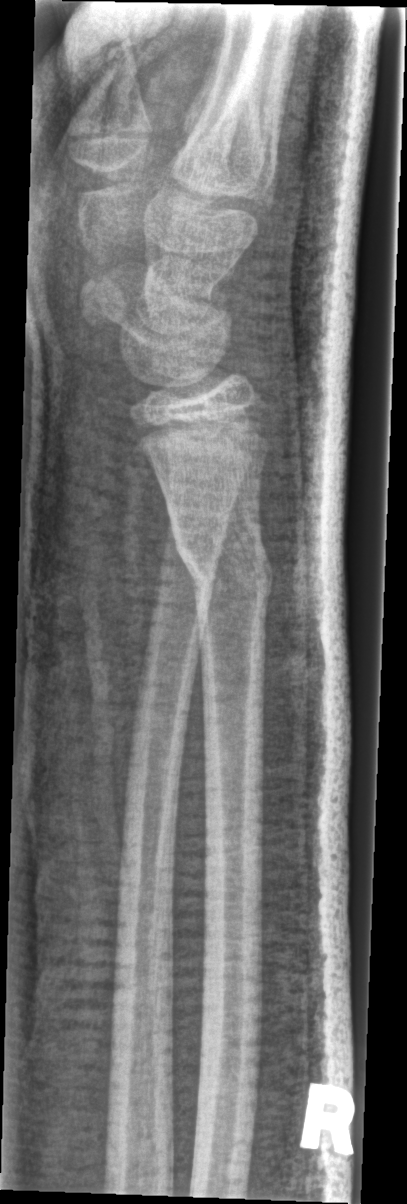

Right plain radiograph of the wrist, lateral view, image 58.6 mm wide, 407x1204 —
Findings: (bounding boxes in image-pixel xyxy) Bone fracture — [x1=163, y1=507, x2=282, y2=645].